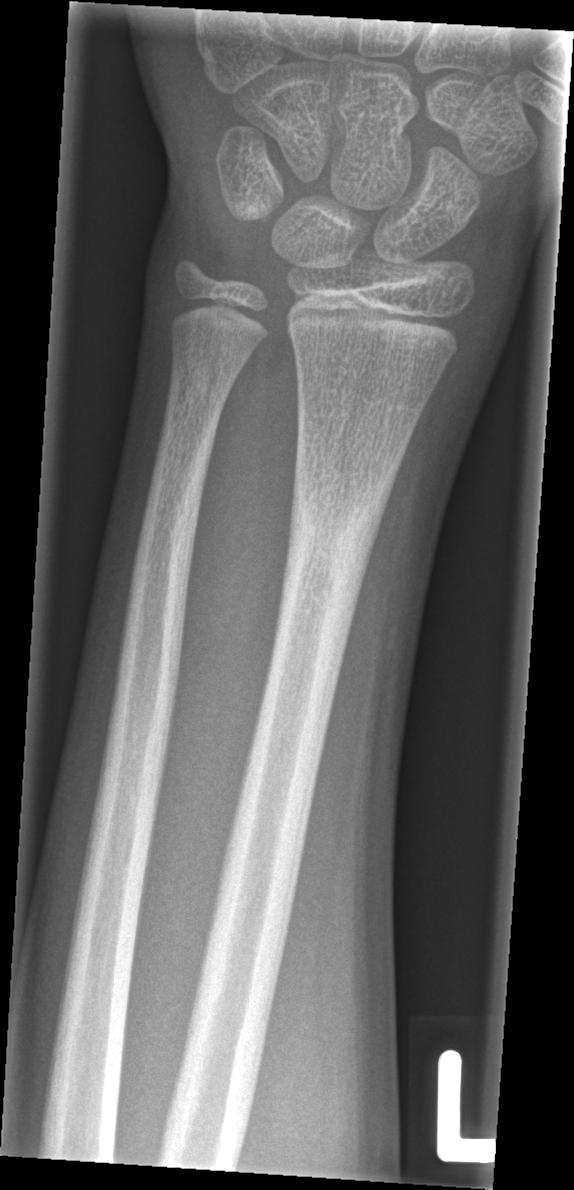

Left wrist X-ray; AP.
{"fracture": "268,469,401,676"}